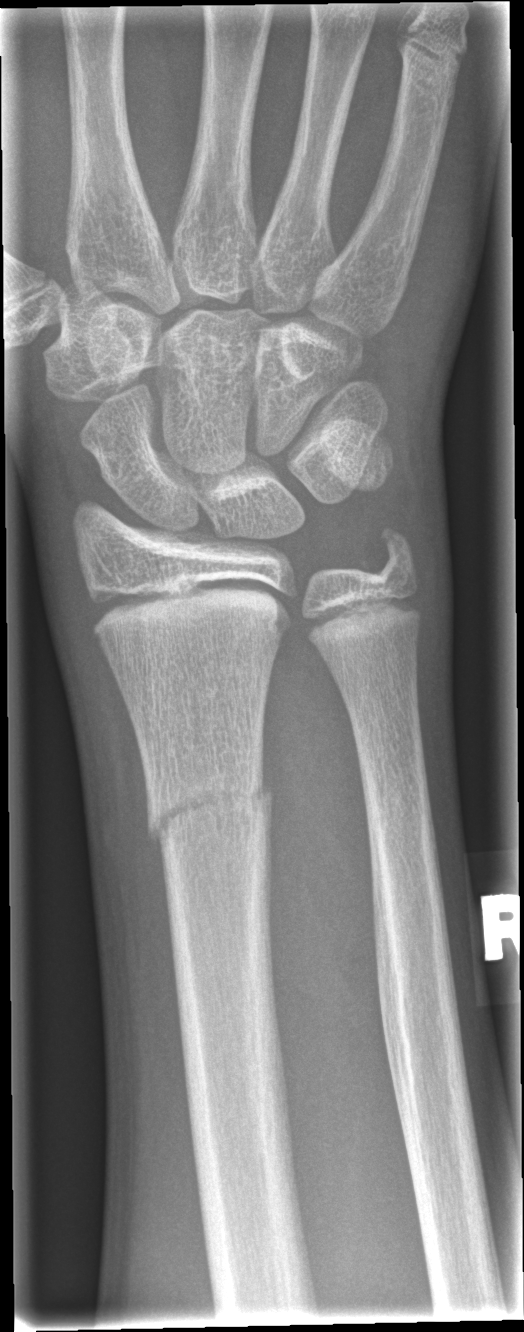

PA projection, R plain radiograph of the wrist, initial study, 524 by 1332 pixels.
* Coordinates are [x1, y1, x2, y2] in image pixels.
* Bone fracture identified at (142, 768, 277, 849); (364, 521, 423, 582).
* Fracture classified AO/OTA 23r-M/3.1; 23u-E/7.